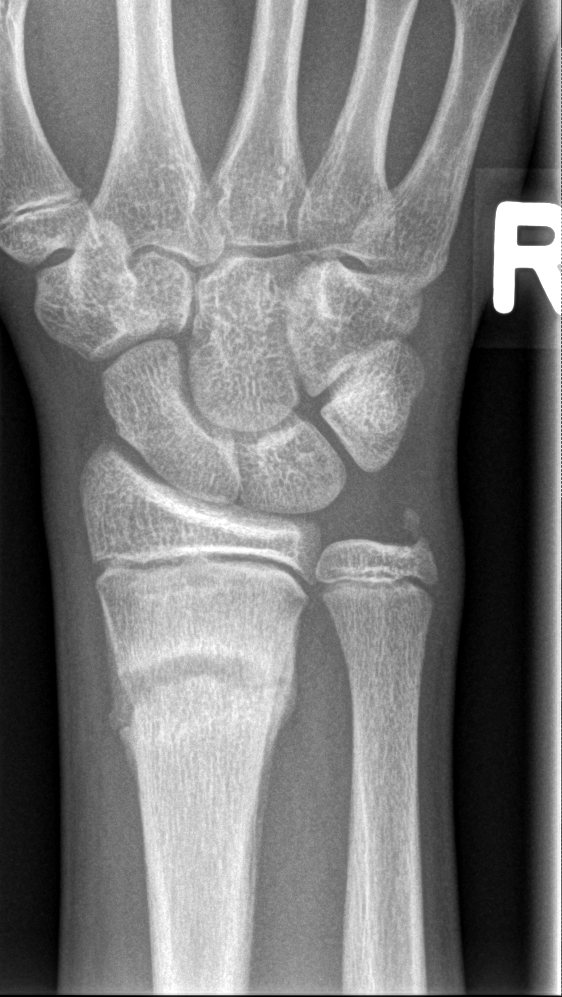

PA projection; right plain radiograph of the wrist; male, 13.2 yo.
(pixel coordinates, top-left origin, xyxy)
Q: Is there a fracture?
A: Fracture: (110, 629, 290, 732) (388, 499, 441, 565)
Q: Is there periosteal reaction?
A: Periosteal reaction identified at (244, 611, 302, 930) (101, 601, 142, 794)
Q: Bone density?
A: Osteopenia
Q: What is the AO/OTA classification?
A: Fracture classified AO/OTA 23r-M/3.1; 23u-E/7